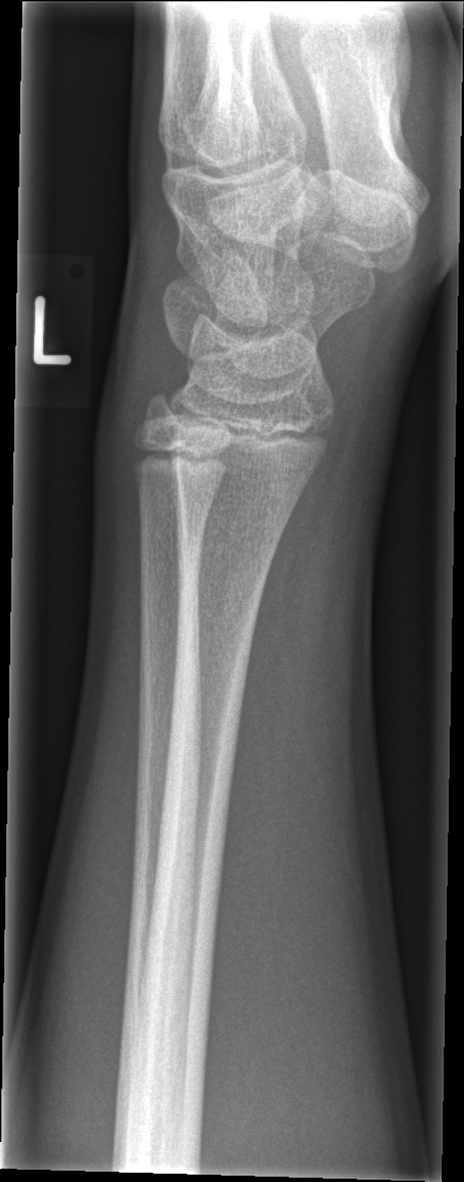 L wrist XR · lat view · 11.8y F · presentation radiograph · 464x1182 —
Q: Fracture present?
A: No fracture bounding box